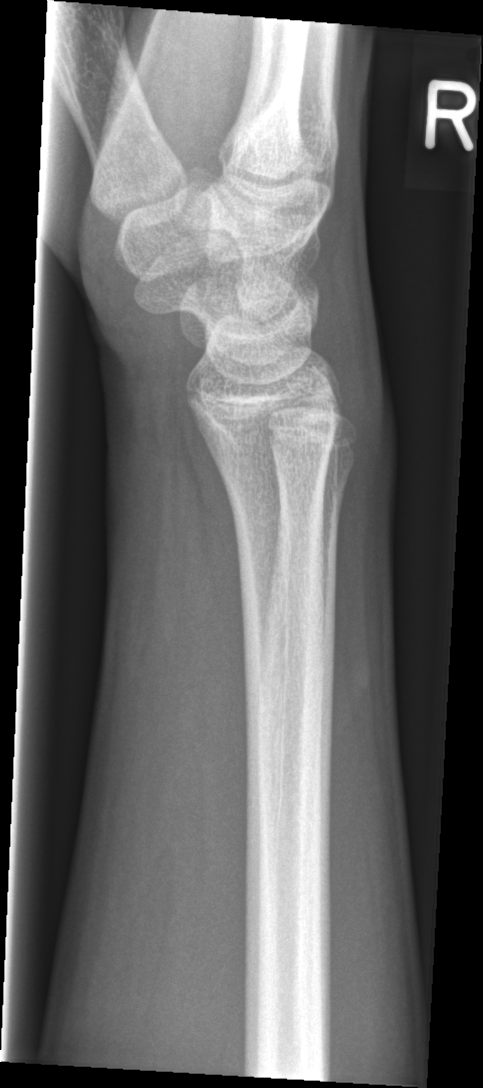

Lateral view · right wrist radiograph · 483 by 1088 pixels —
No fracture annotation.